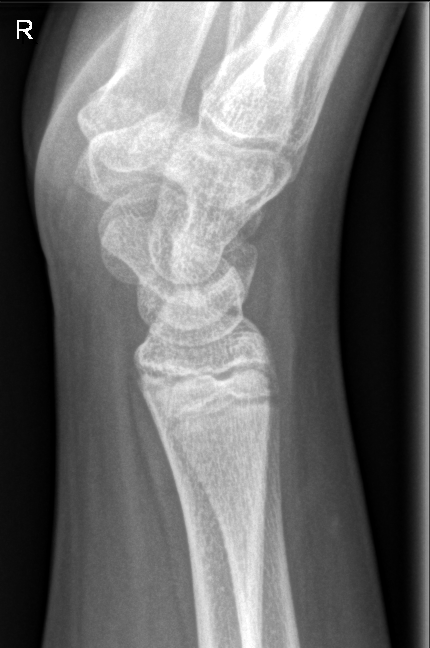

Rt wrist plain film | lat projection.
No fracture annotation.